PA projection, left wrist plain film, subsequent exam:

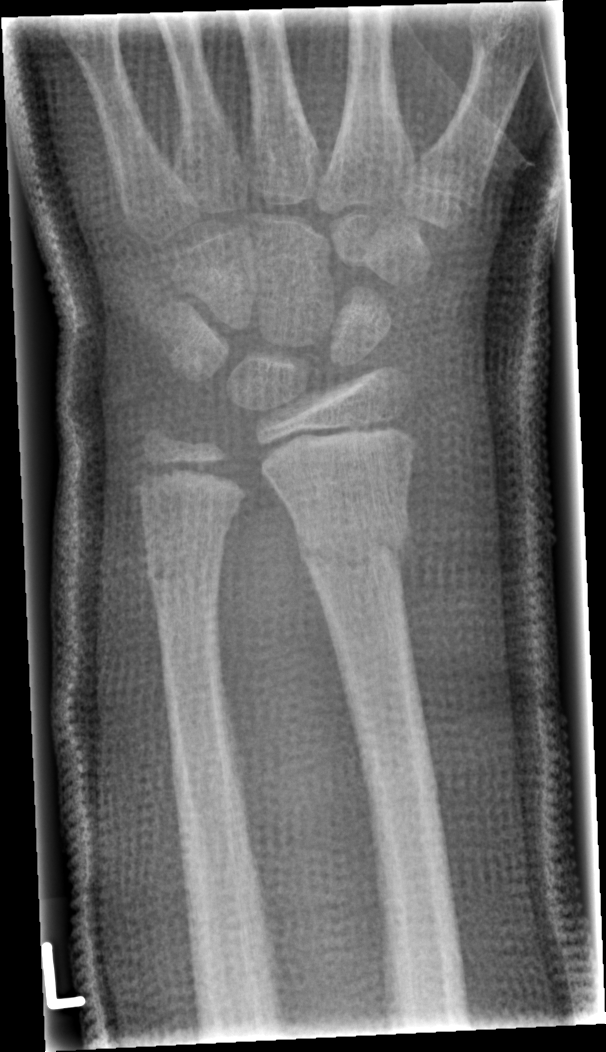
Bounding boxes in image-pixel xyxy.
Fracture classified AO/OTA 23-M/3.1.
Fx — (left=290, top=498, right=415, bottom=584) (left=140, top=545, right=229, bottom=602).